PA | Rt wrist X-ray | pediatric patient (girl, age 8.8) | presentation radiograph —
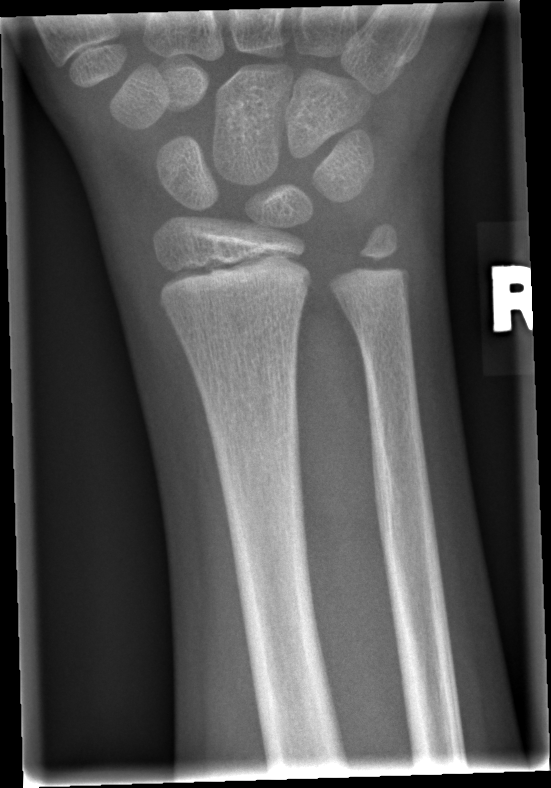

* Fracture: none labeled.